Lat view, left wrist plain film 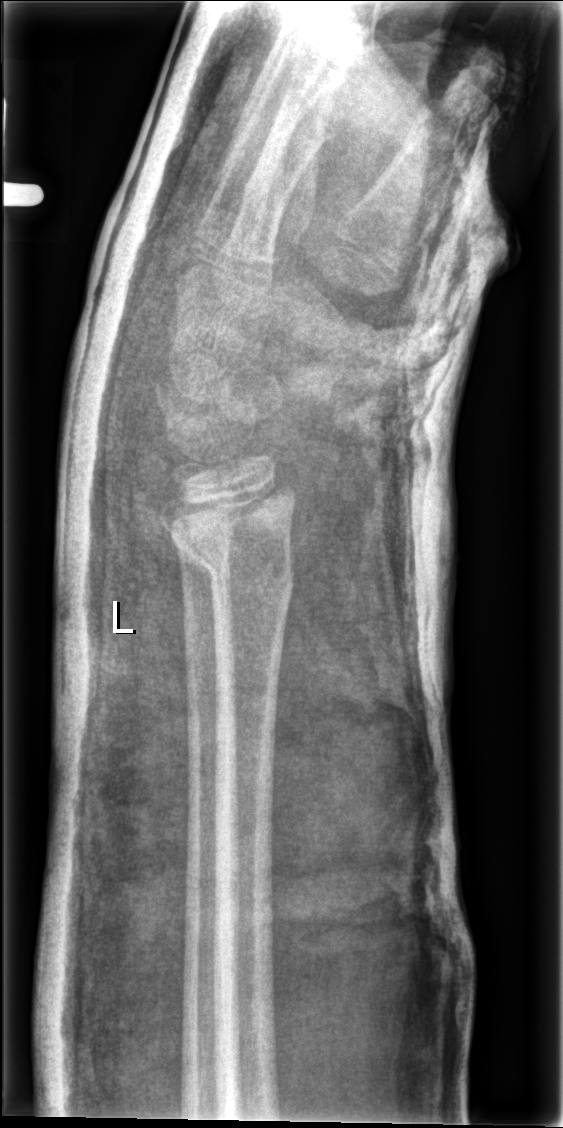

AO code 23r-M/3.1. One Fx at 155,484,300,613.